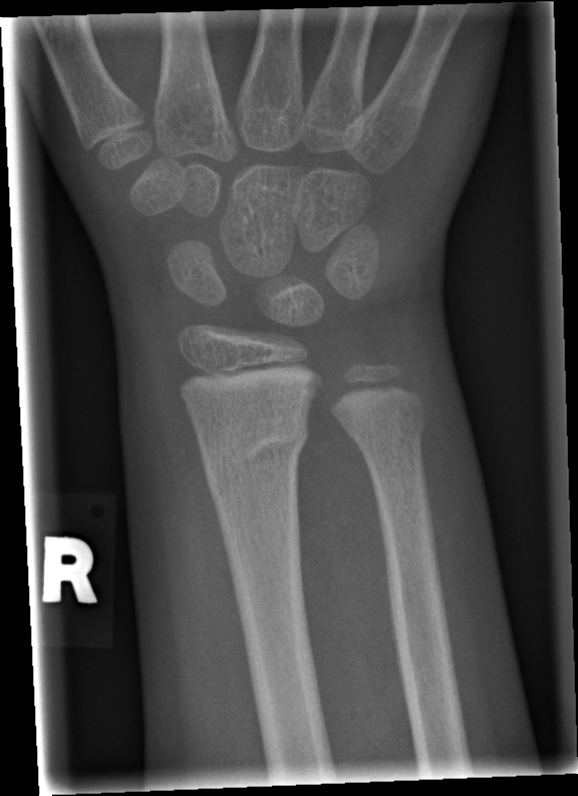 Right wrist radiograph | PA/AP projection | 6.4-year-old female:
Findings: (bounding boxes in image-pixel xyxy) Fx — (left=195, top=412, right=311, bottom=493), (left=337, top=389, right=429, bottom=452). Fracture classified AO/OTA 23-M/2.1.